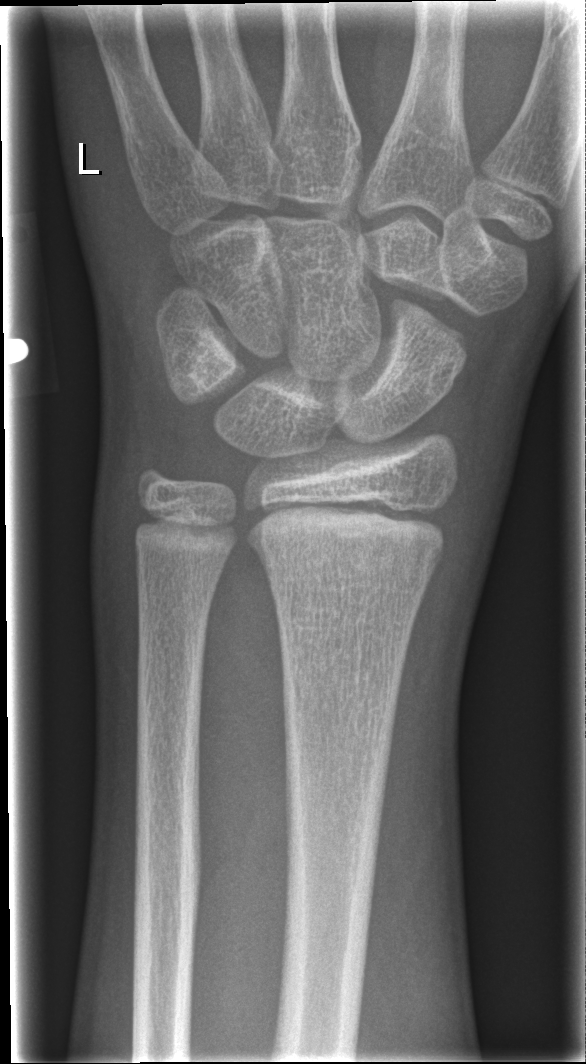

Left wrist radiograph, AP projection, 11.9-year-old boy, index exam, 586x1064 —
FINDINGS: Fx: present but not clearly seen in this view. AO code 23r-M/2.1.